Right wrist XR; AP projection; cast present —

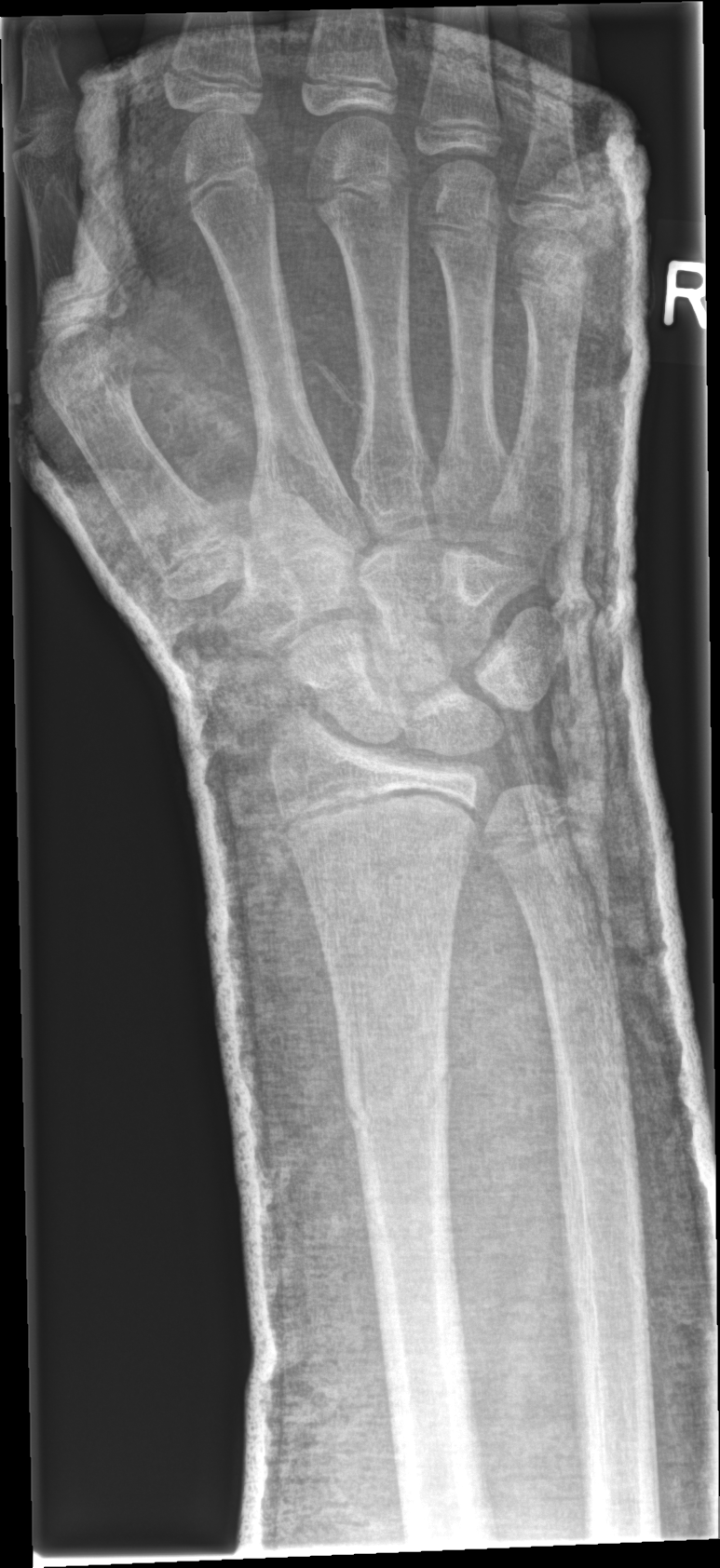   # pixel coordinates, top-left origin, xyxy
  fracture: 1 @ 342 1048 460 1153
  ao: 22r-D/4.1; 23u-E/7